Posteroanterior projection | Rt pediatric wrist radiograph | male, 0.4 yo | initial study. 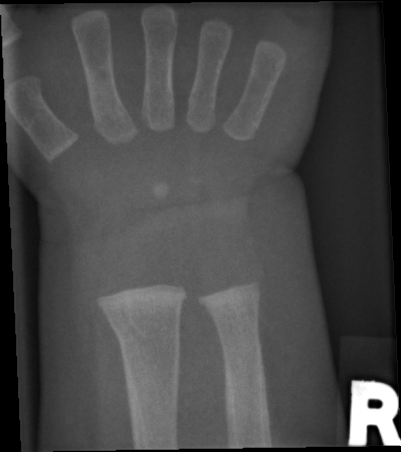

Fx: 1 @ 105 305 186 350